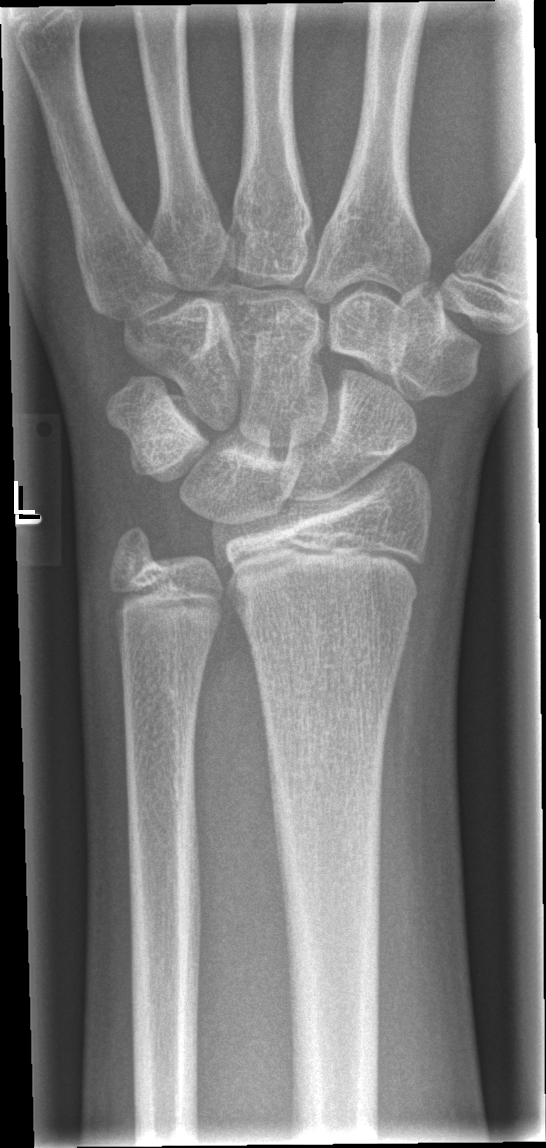 Left wrist plain film, AP view, 13.3y F:
FINDINGS: Fracture: none labeled.